L plain radiograph of the wrist | lat.
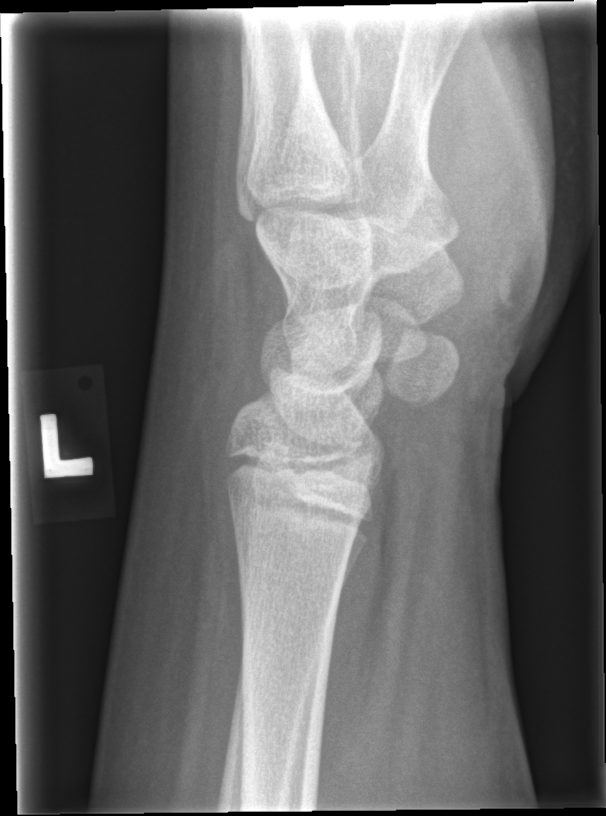

Fx: none.